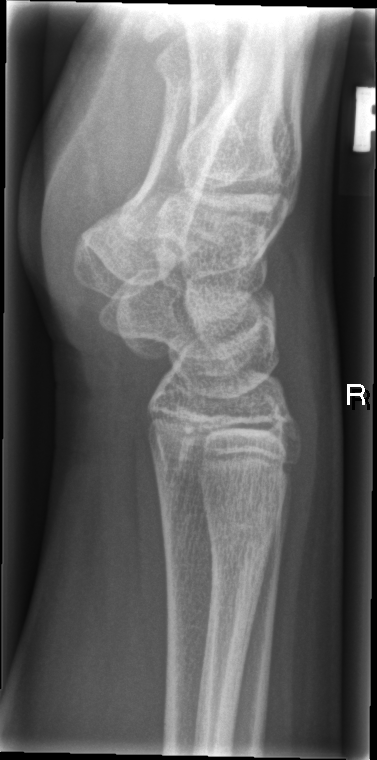 Right wrist pediatric wrist radiograph | lateral projection | 377 by 760 pixels
FINDINGS — No fracture annotation.